Lt wrist XR, PA projection, male, 12.3 yo, acquired on Siemens
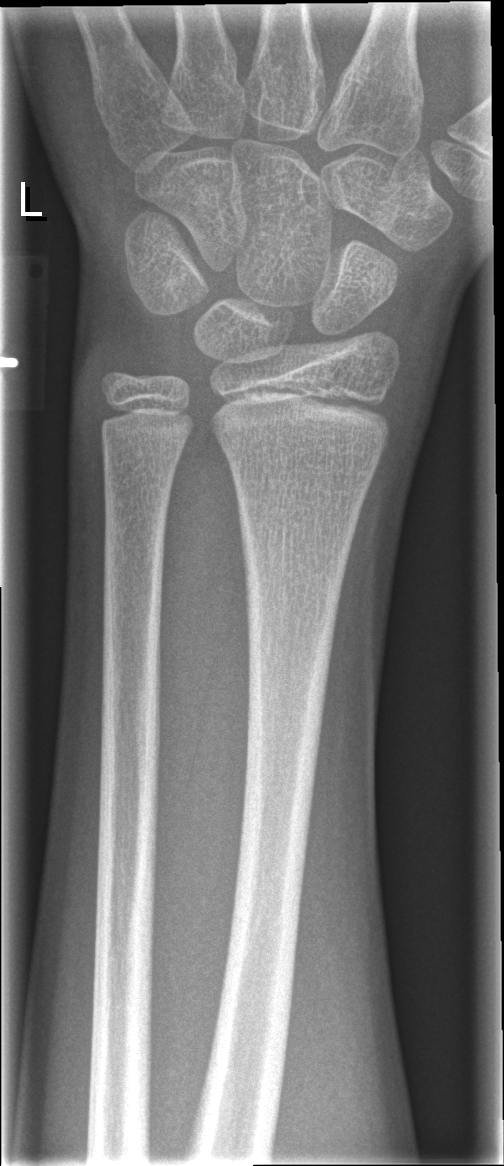

No fracture bounding box.